Lat · right wrist plain film · 0.4y M:
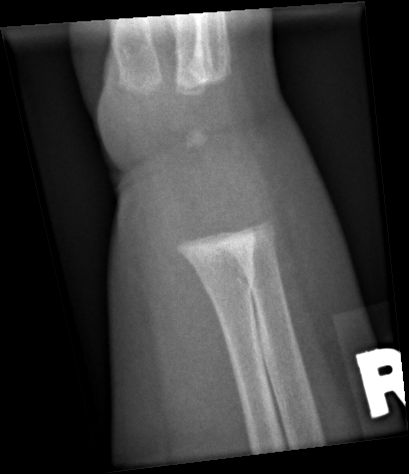
  # bounding boxes in image-pixel xyxy
  ao: 23-M/2.1
  fracture: 1 @ [x1=195, y1=251, x2=260, y2=306]